Lat view, Rt plain radiograph of the wrist, 14.1y M, cast in situ, 89.4 mm image width:
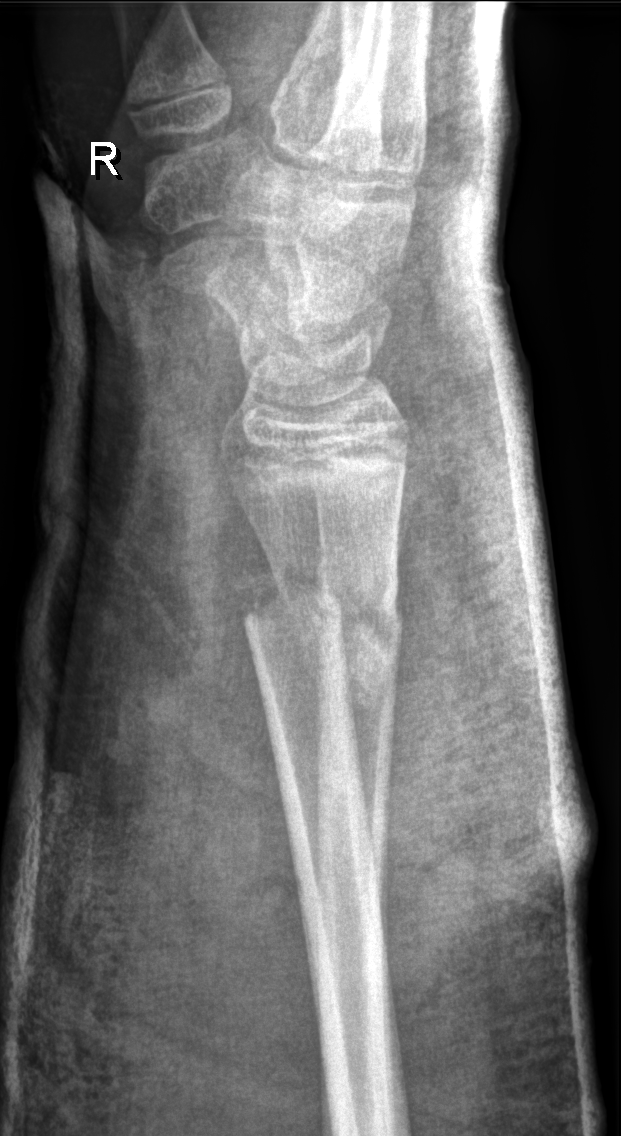

(pixel coordinates, top-left origin, xyxy)
fracture: 1 @ (left=237, top=566, right=408, bottom=683)